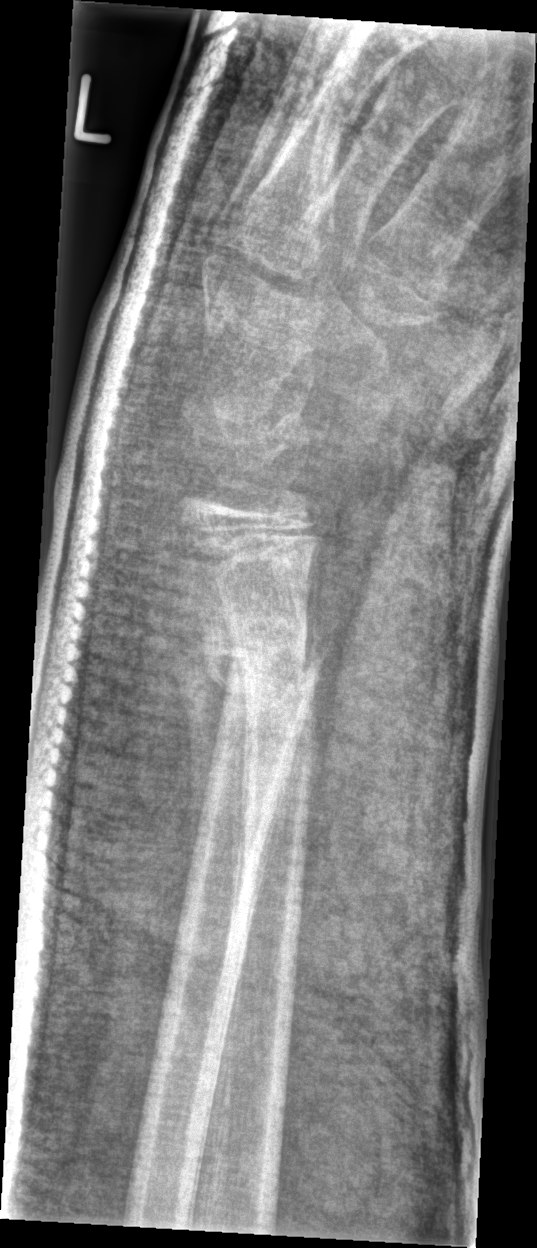
Left wrist X-ray; lat view; age 12.8 y, male; follow-up study; in cast; 77.3 mm image width —
Boxes as x1,y1,x2,y2 (top-left / bottom-right, pixel units).
AO/OTA classification: 23-M/3.1.
One Fx at (left=205, top=611, right=328, bottom=726).